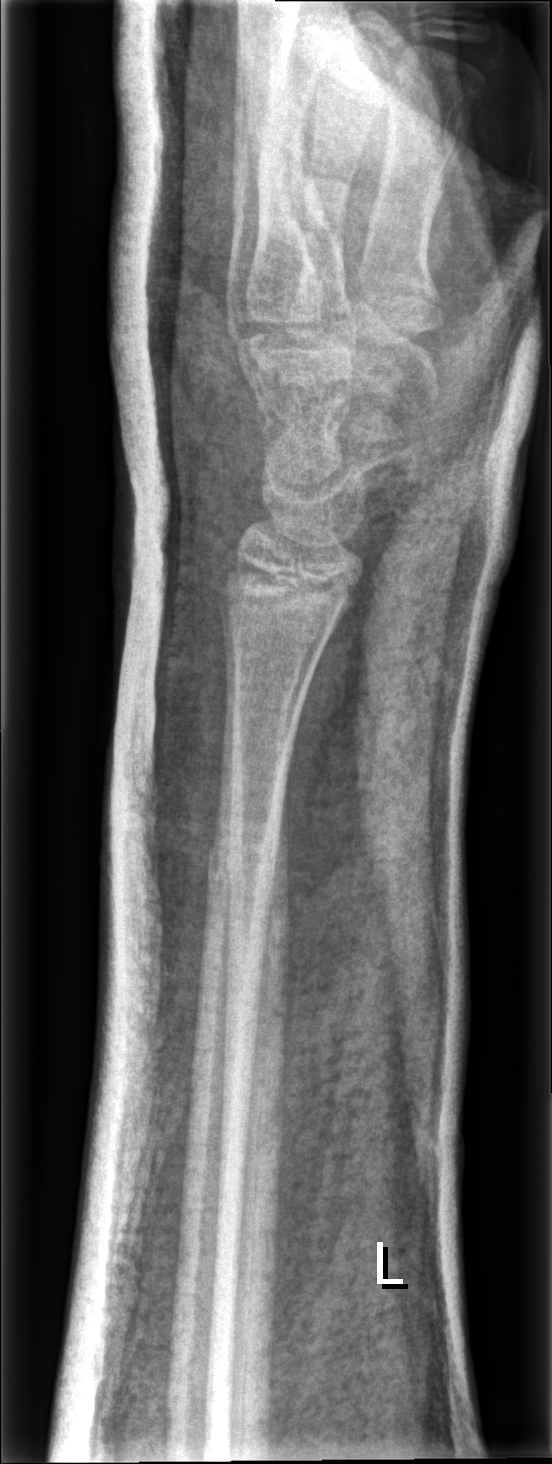
Lateral view · L wrist plain film · pediatric patient (male, age 12.1) · follow-up study · cast present · acquired on Siemens:
AO/OTA classification: 22r-D/2.1; 23u-M/2.1. Fracture identified at bbox(204, 827, 282, 900) bbox(220, 652, 305, 715).